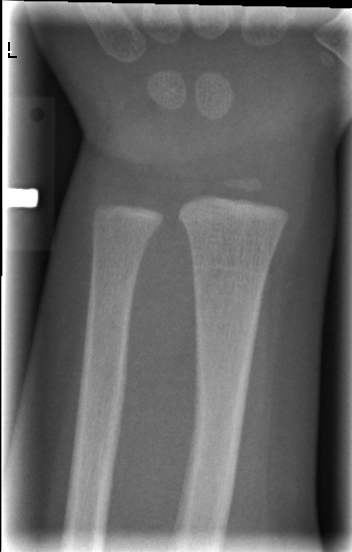 PA/AP; left wrist radiograph; 2.5y F; index exam:
No fracture annotation.